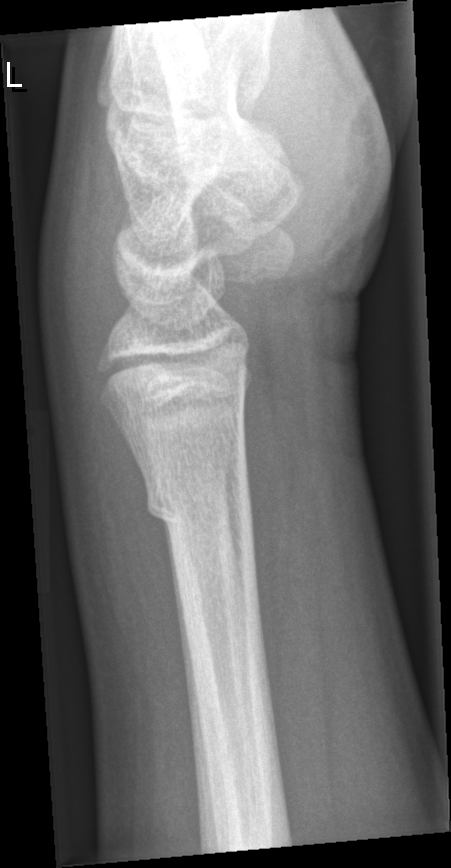
L wrist plain film | lat | pediatric patient (male, age 13.5) | image size 451x868
* Coordinates are [x1, y1, x2, y2] in image pixels.
* AO code 23r-M/2.1.
* Soft-tissue swelling identified at (left=61, top=390, right=185, bottom=726) (left=41, top=136, right=130, bottom=345).
* Bone fracture identified at (left=139, top=457, right=258, bottom=546).